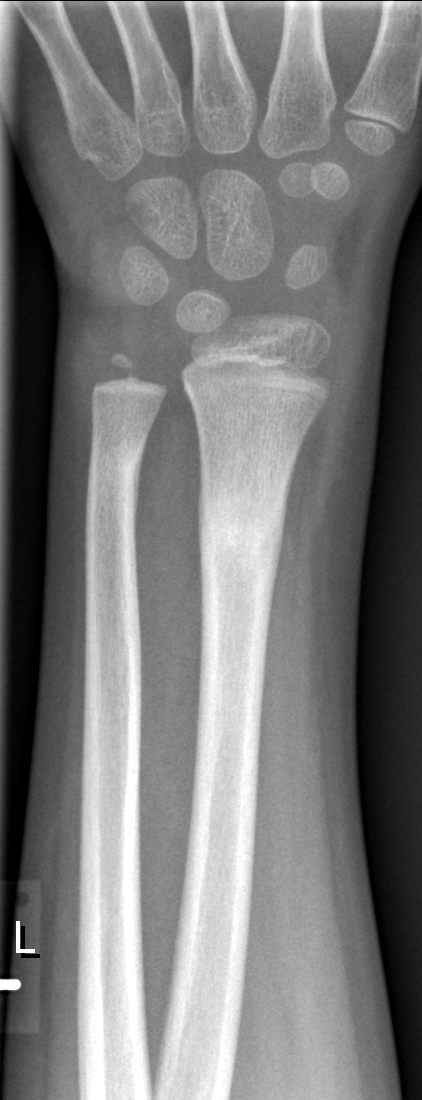

L wrist radiograph; PA/AP view
Findings: AO code 23-M/2.1. Fx identified at (194, 472, 292, 578); (85, 433, 147, 506).